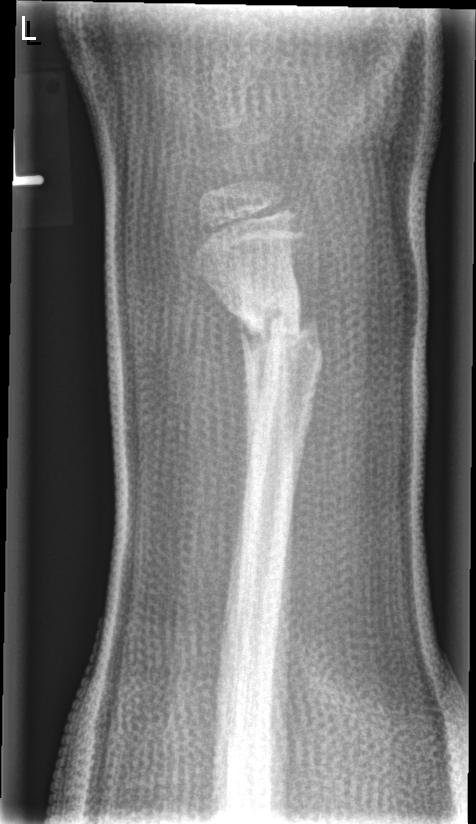
Lat projection, L plain radiograph of the wrist, age 6.5 y, boy, cast present, image 68.5 mm wide, image size 476x824.
AO classification = 23-M/3.1
Fx = 1 @ <226,292>-<328,376>